PA/AP, right wrist plain film, age 5 y, girl, acquired on Siemens, image size 565x868 —
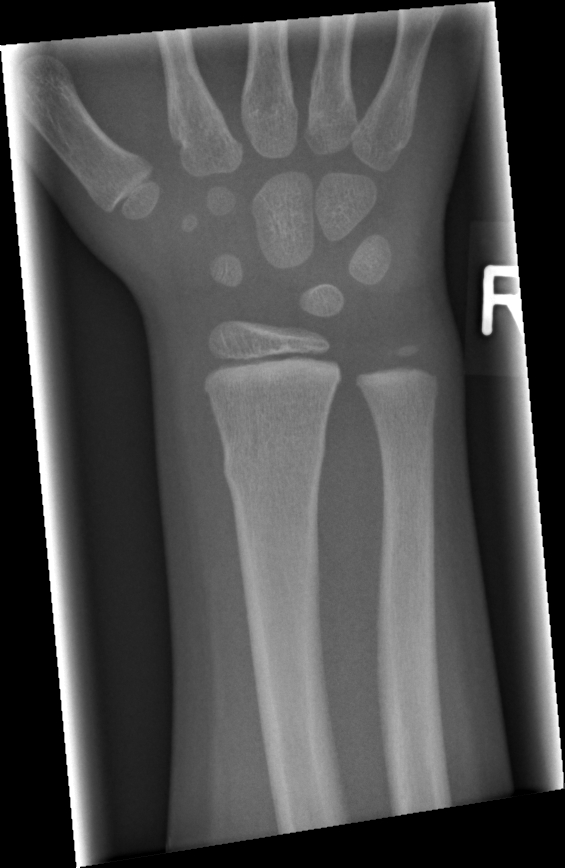 fracture: (220, 428, 328, 492)